Left plain radiograph of the wrist, lateral, follow-up —
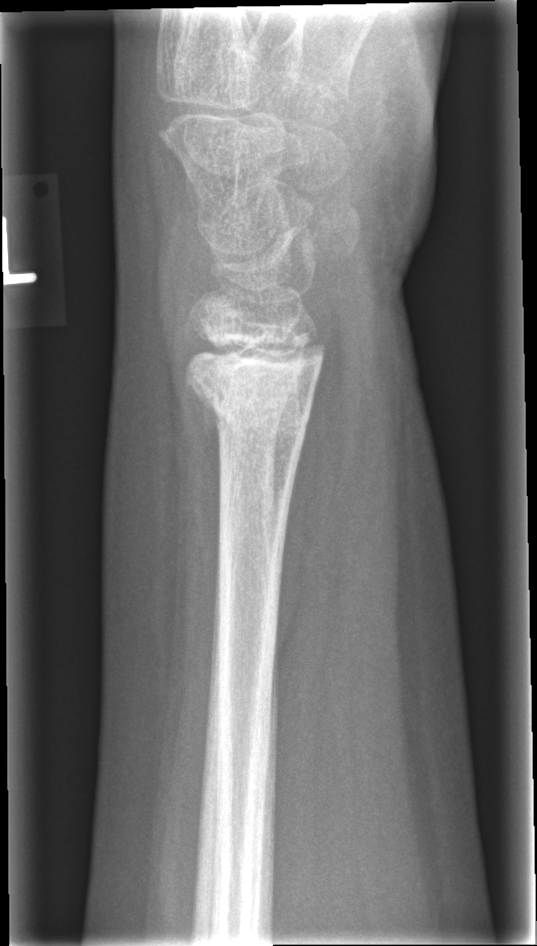
Pixel coordinates, top-left origin, xyxy.
Fracture identified at 180 345 326 439.
AO code 23r-E/2.1; 23u-E/7.